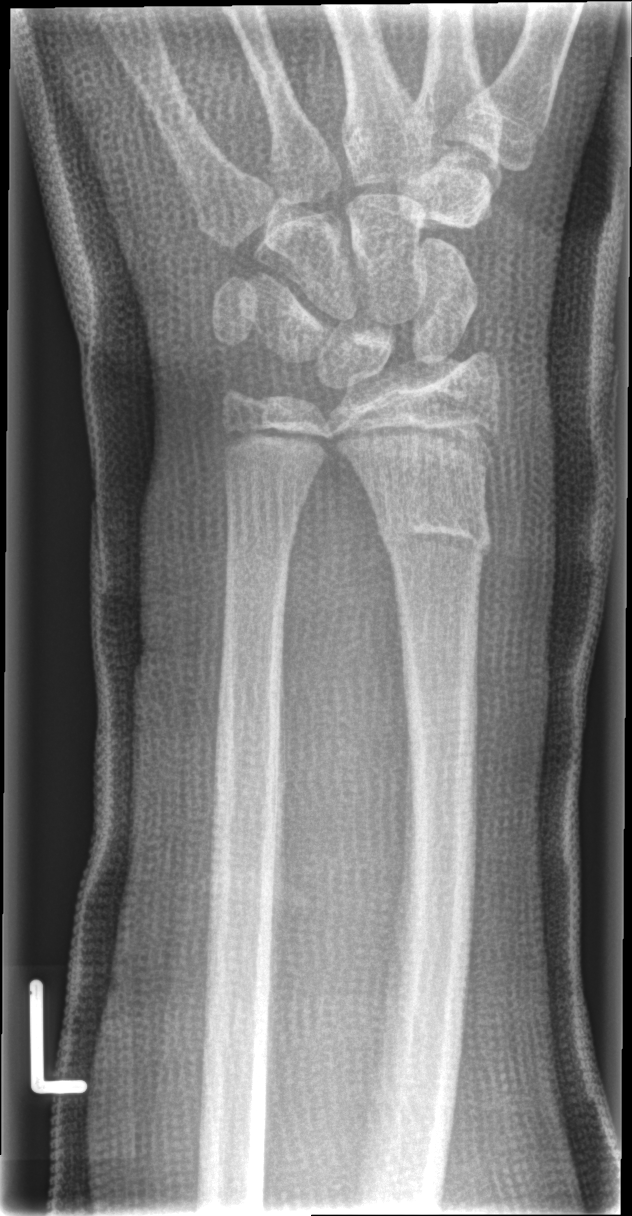

Posteroanterior view; left wrist X-ray; cast in situ —
Findings: AO code 23r-M/3.1. Bone fracture identified at (left=374, top=506, right=494, bottom=562).